Left wrist X-ray · lateral projection · 407 x 1064 px. 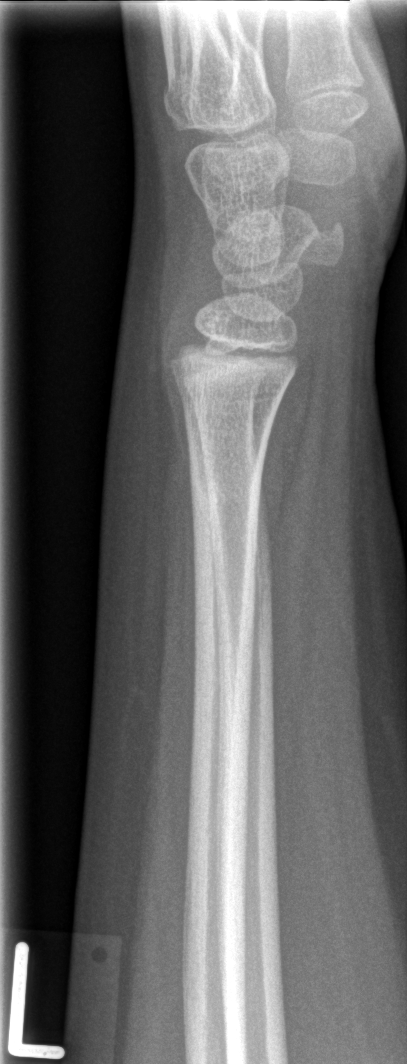
Bone fracture: none labeled